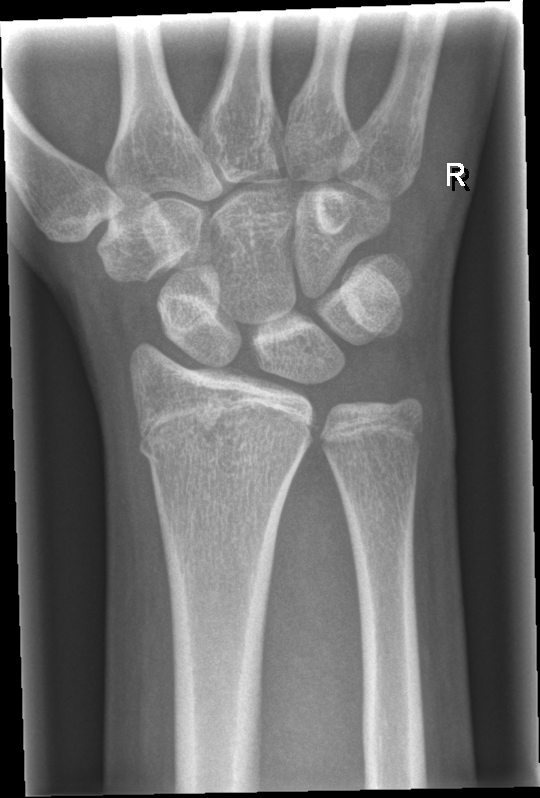

PA/AP view; R wrist plain film; 15.7y F; detector: Siemens.
(pixel coordinates, top-left origin, xyxy)
Fx: 133,403,315,469
AO/OTA: 23r-M/2.1